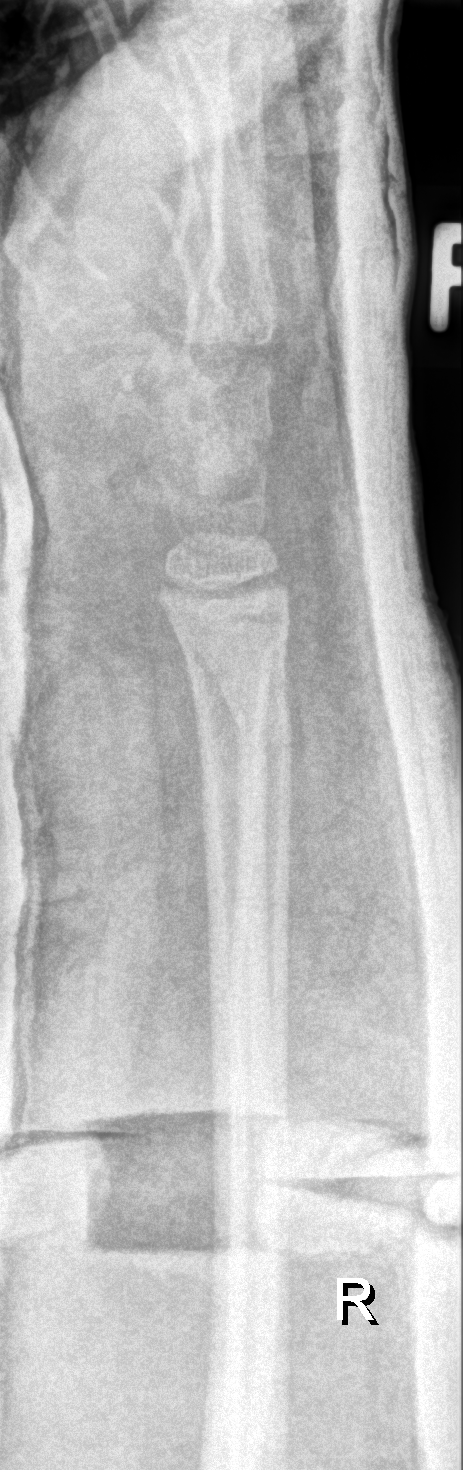
Lateral; right pediatric wrist radiograph; age 10.8 y, male; follow-up study; 463 x 1470 px.
Findings: Bone fracture: 216,672,299,766.